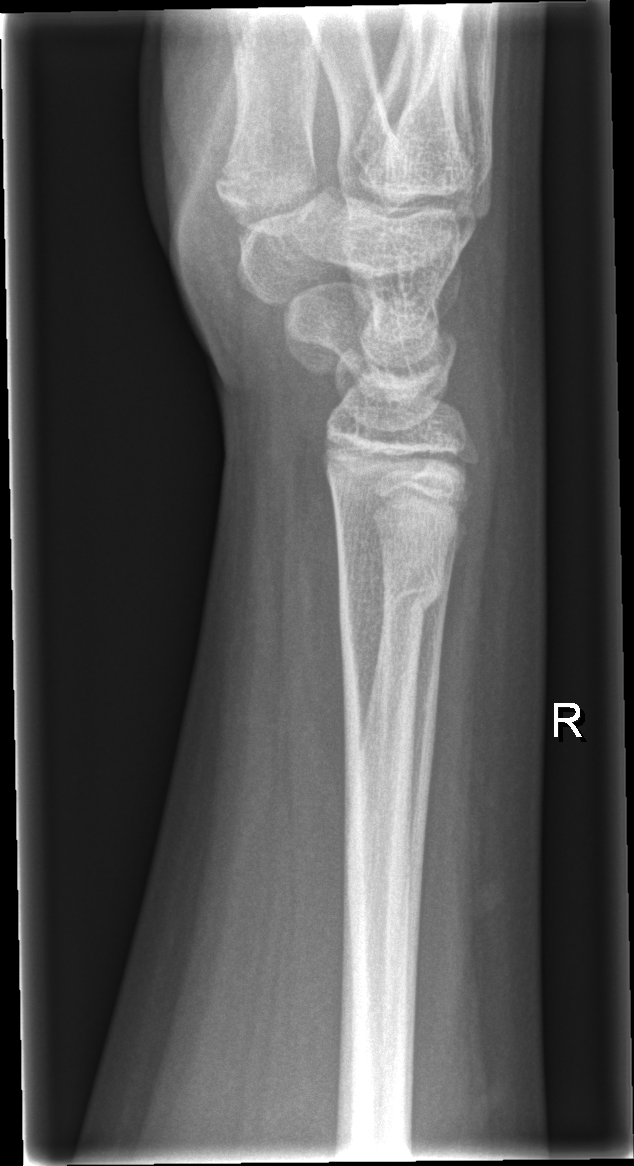
Rt wrist plain film, lat, 13.7y M
• Fracture identified at [x1=328, y1=564, x2=447, y2=624].
• AO/OTA classification: 23r-M/2.1; 23u-E/7.